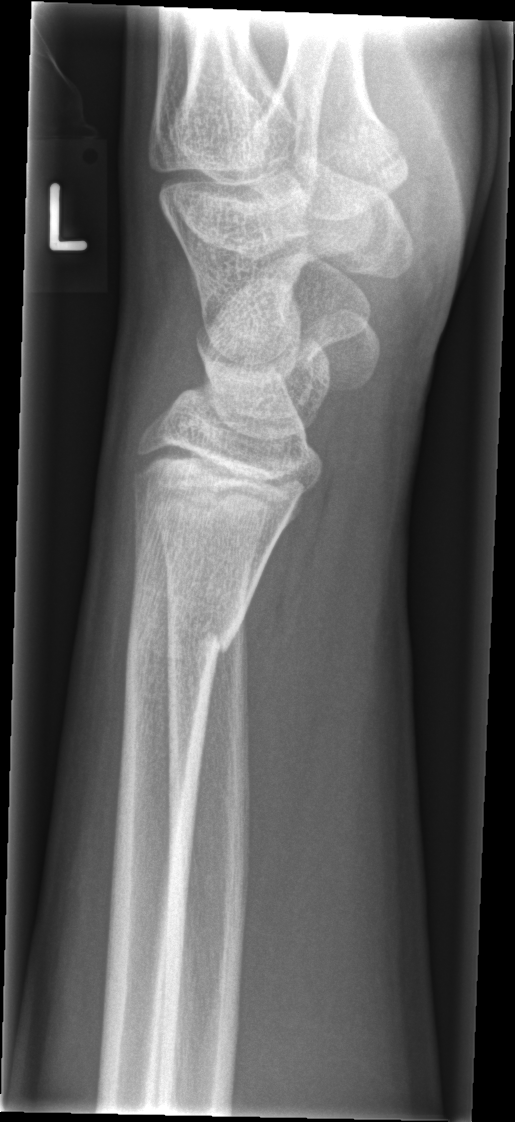

Lat; L wrist radiograph; pediatric patient (boy, age 15); 515x1122
bone fracture = 120,596,247,684